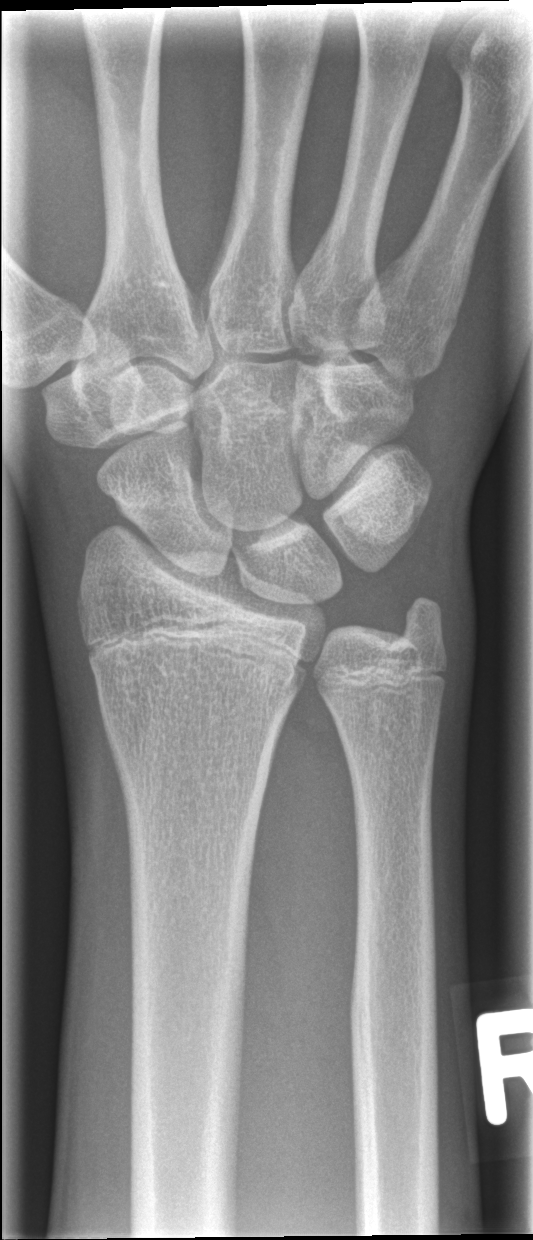

AP view · right wrist X-ray · initial study · acquired on Siemens · 533 by 1240 pixels:
No fracture annotation.